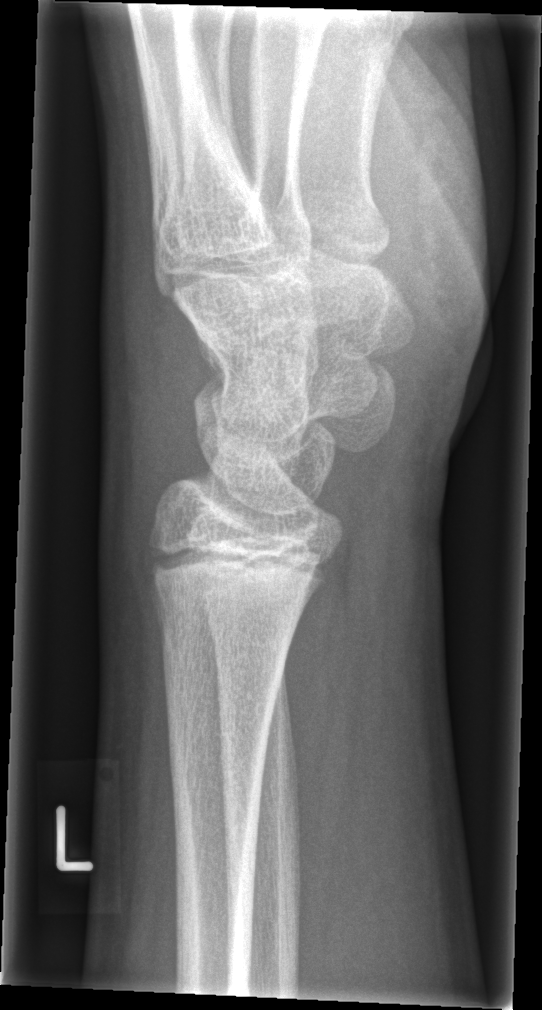
Lat view · Lt wrist plain film · index exam · findings marked uncertain by the reading radiologist.
AO/OTA: 23r-M/2.1; 23u-E/7
Fracture: 1 @ (left=145, top=568, right=312, bottom=662)